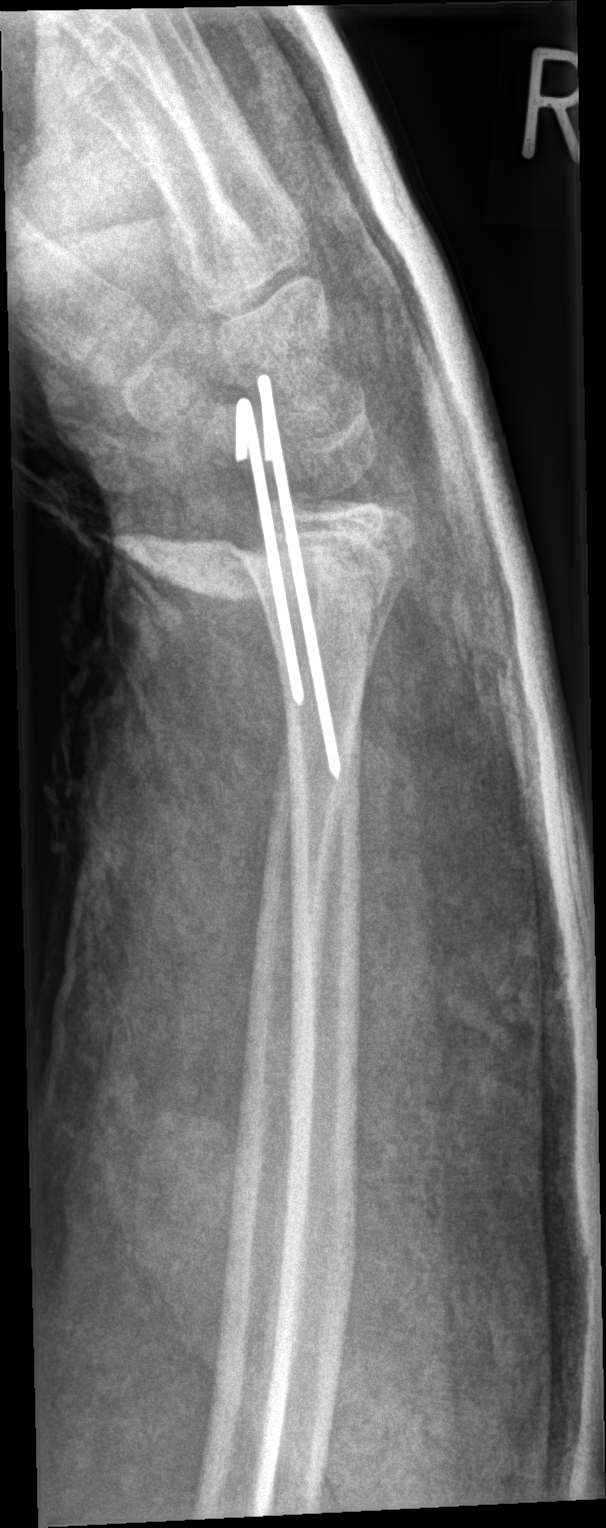 Rt wrist radiograph; lateral view; pediatric patient (boy, age 12.6); follow-up study; imaged through cast; image 87.3 mm wide; 606 by 1528 pixels.
- Fracture: <249,580>-<387,618>.
- Metallic implant: <232,388>-<340,765>.
- Fracture classified AO/OTA 23r-E/2.1.